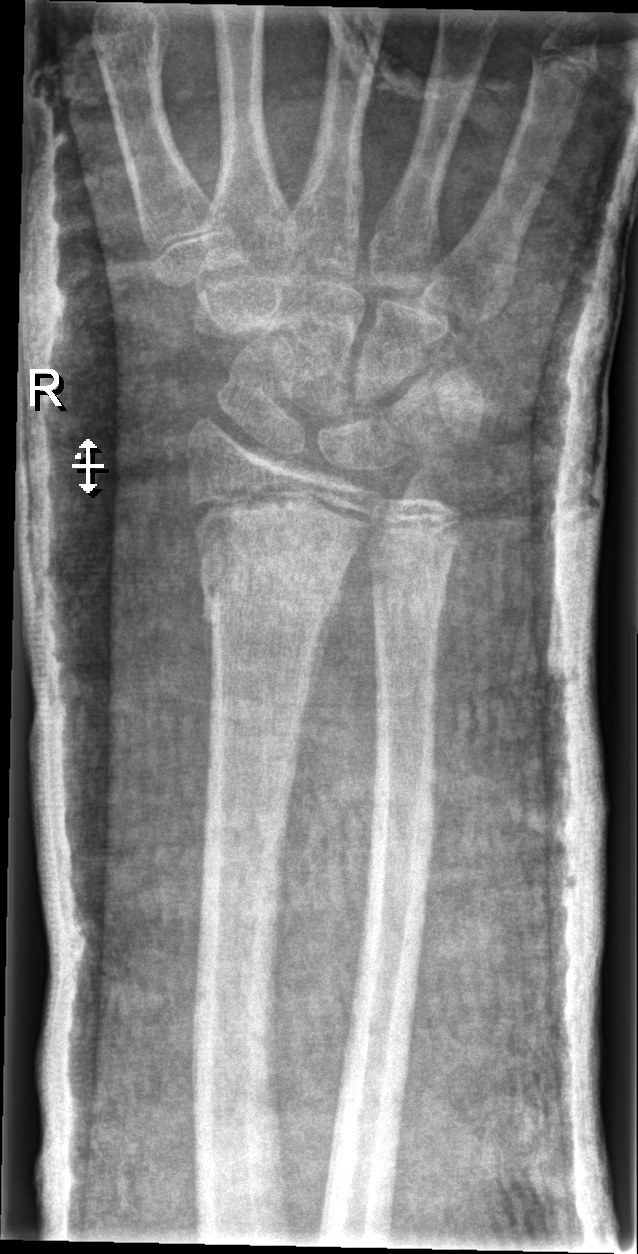
Right pediatric wrist radiograph · frontal projection · cast in situ · 638x1254.
AO/OTA: 23r-M/3.1; 23u-M/2.1; 23u-E/7
Fx: 2 @ bbox(196, 524, 357, 642); bbox(367, 564, 453, 638)
periosteal thickening: 2 @ bbox(295, 562, 350, 774) bbox(203, 617, 214, 711)